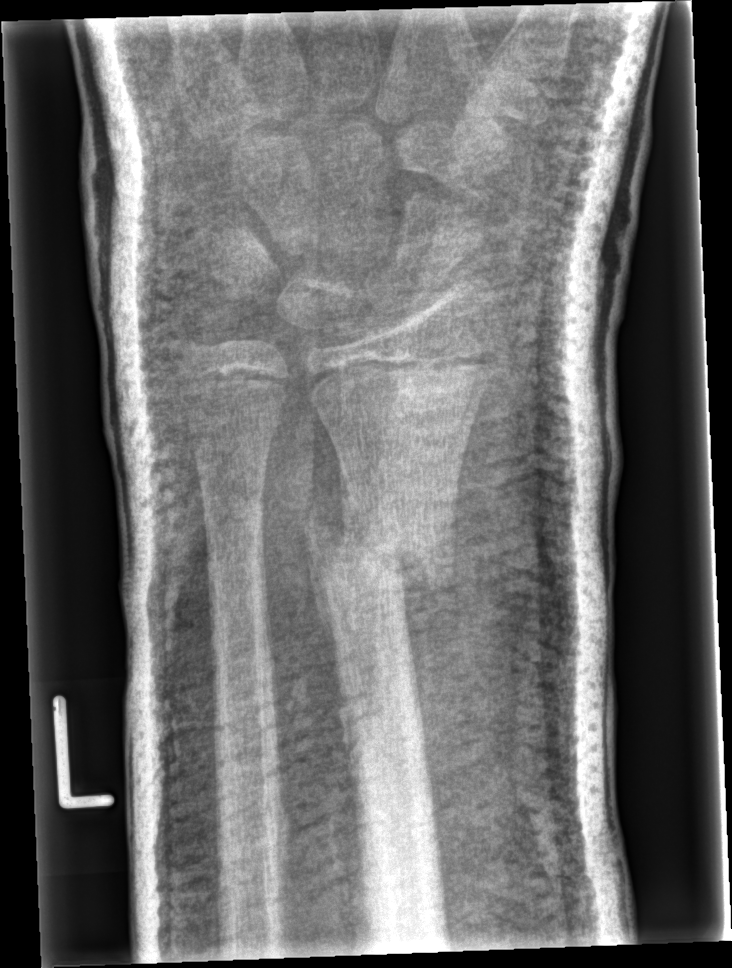

Left wrist XR, PA/AP view, 12.5-year-old male, in cast:
FINDINGS — Fracture — 294 504 459 611. Fracture classified AO/OTA 23r-M/3.1; 23u-E/7.